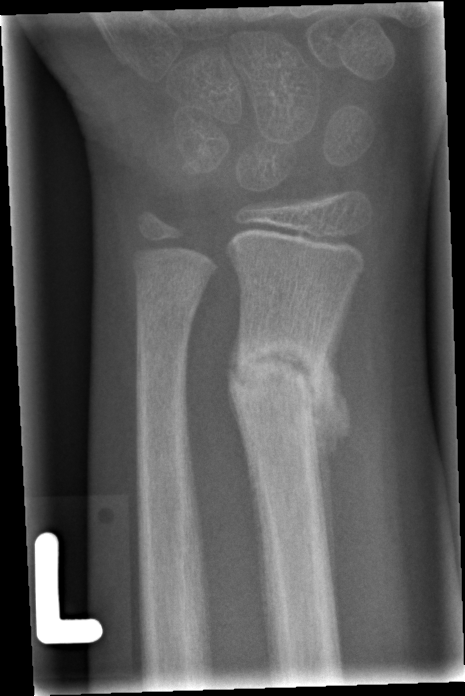

AP projection | L plain radiograph of the wrist | 6.8-year-old girl | Siemens | 465x696 —
Q: AO code?
A: Fracture classified AO/OTA 23r-M/3.1; 23u-M/2.1
Q: Fracture present?
A: One fracture at (left=226, top=335, right=336, bottom=429)
Q: Locate any periosteal reaction.
A: Periosteal reaction — (left=307, top=295, right=355, bottom=597)